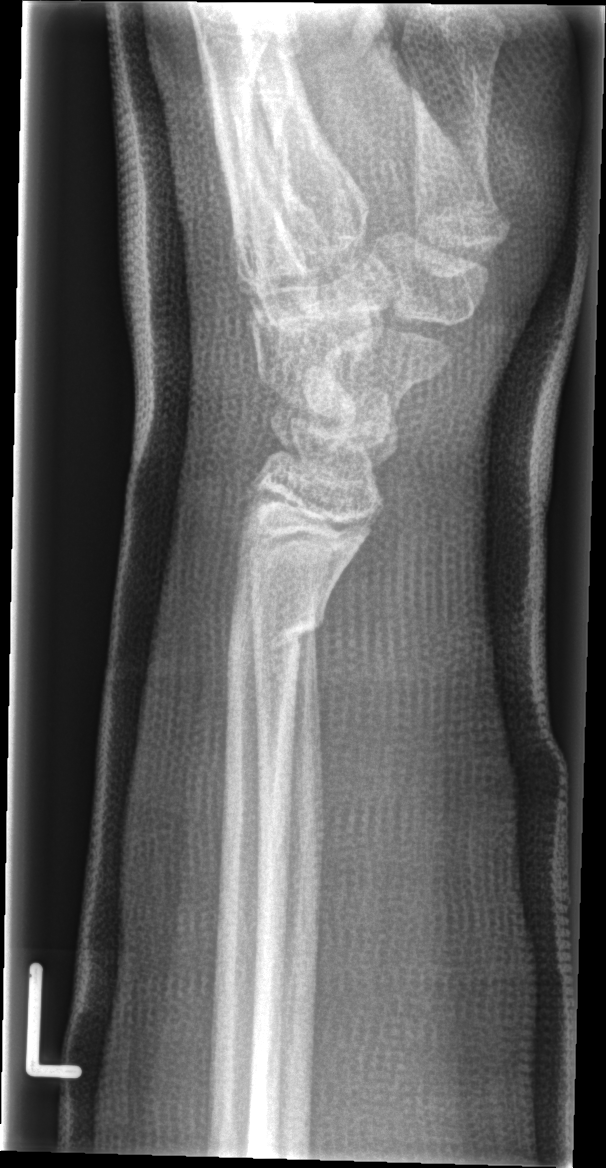

Left wrist X-ray, lat projection, follow-up, cast present:
Bounding boxes in image-pixel xyxy.
AO/OTA classification: 23r-M/3.1.
Fracture identified at [221, 603, 328, 671].